PA · left wrist radiograph:

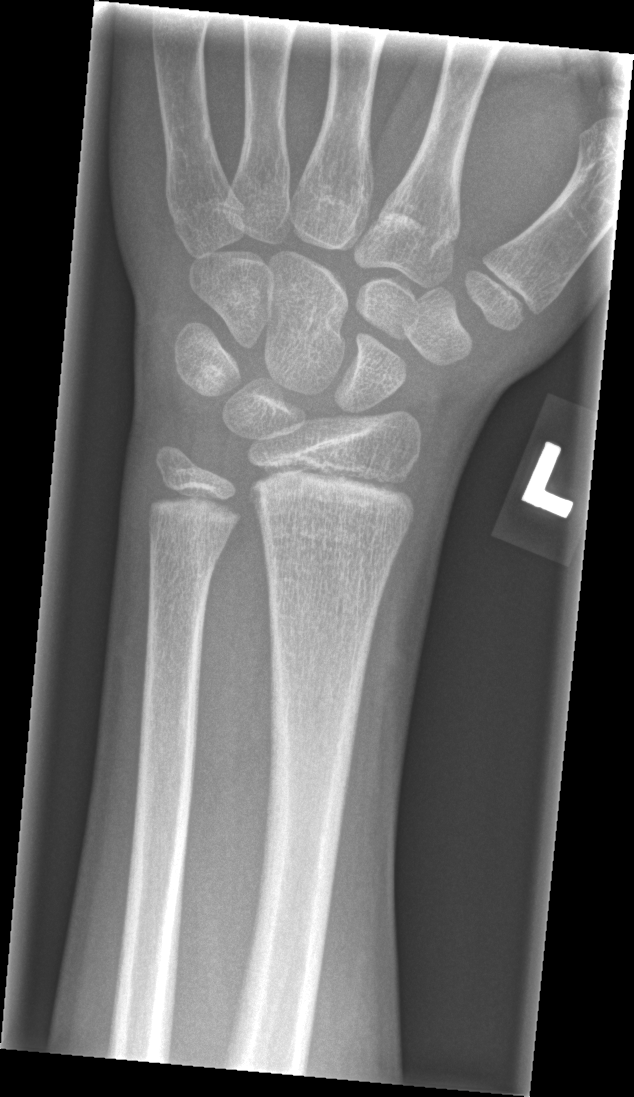
Fx: none labeled